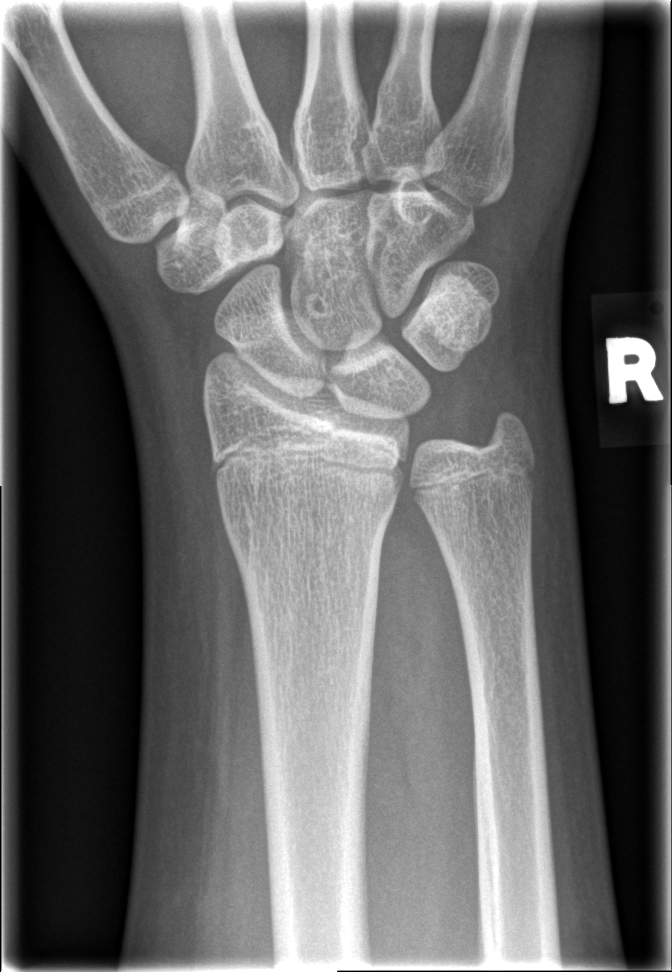
PA projection | Rt wrist radiograph.
{
  "fracture": "none labeled"
}